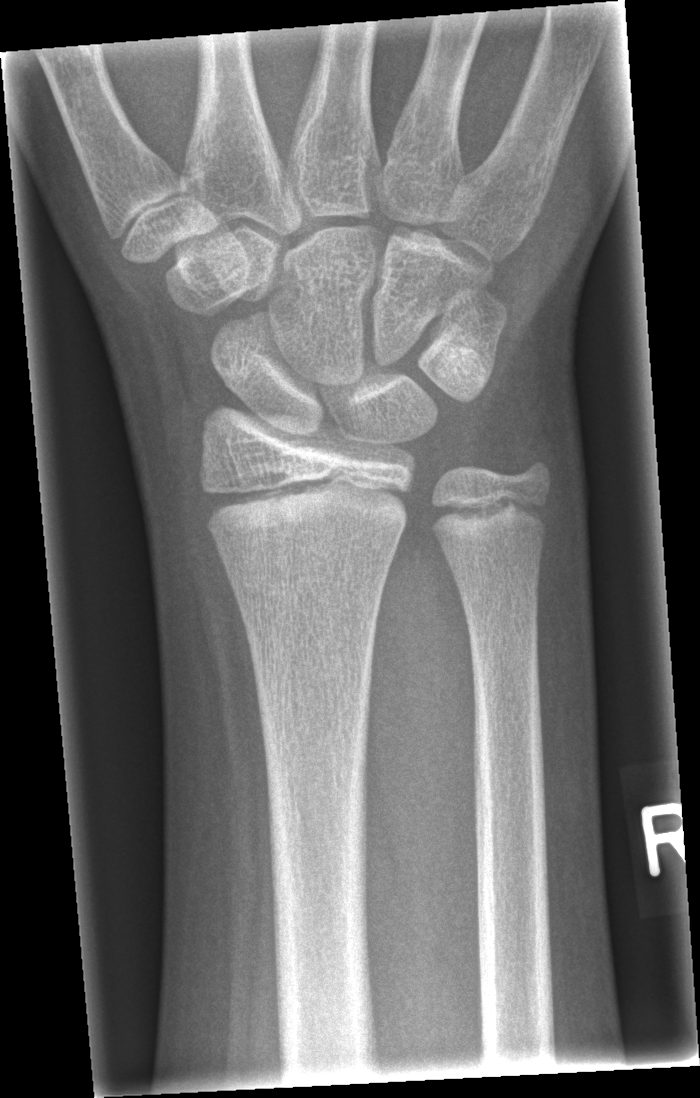

AP projection; Rt pediatric wrist radiograph; findings marked uncertain by the reading radiologist
AO/OTA = 23r-E/2.1
Fx = 1 @ (193, 464, 413, 543)